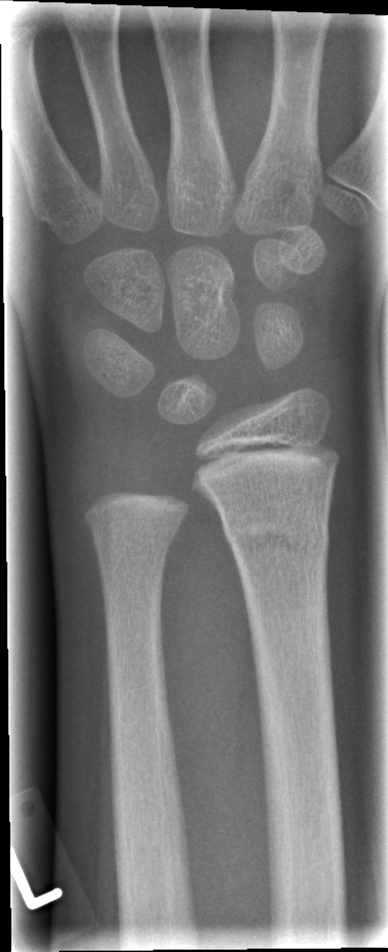 PA/AP view · left wrist plain film · age 6.9 y, boy · Siemens · image width 55.9 mm —
FINDINGS — Two fractures at bbox(220, 513, 334, 565); bbox(87, 516, 183, 563). AO/OTA classification: 23-M/2.1.